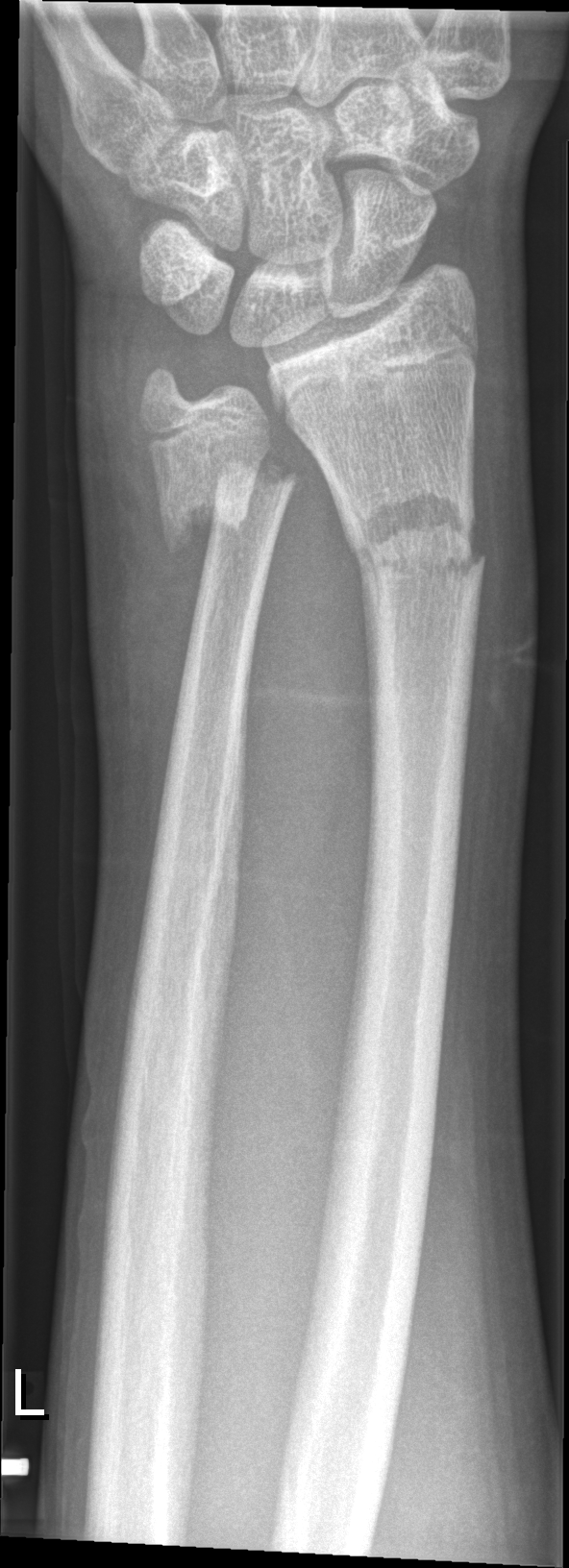 Lt plain radiograph of the wrist | frontal view | 16.7-year-old boy | 569 x 1568 px
Findings: (coordinates are [x1, y1, x2, y2] in image pixels) Two bone fractures at <335,483>-<489,597>; <158,468>-<295,551>. AO/OTA classification: 23-M/3.1.